L wrist X-ray | lat view | image width 67.1 mm:
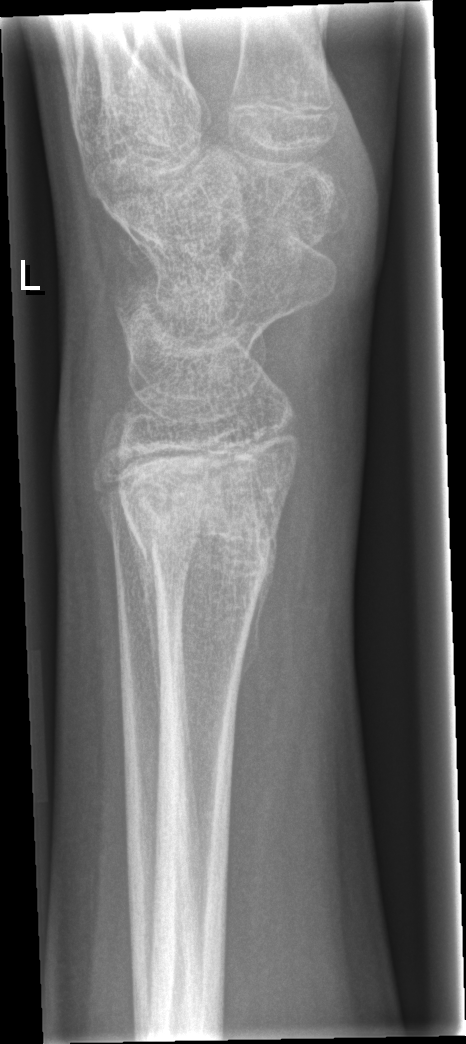

periosteal new bone = <120,501>-<161,709> <236,517>-<280,686>
AO classification = 23r-M/3.1; 23u-E/7
bone fracture = 1 @ <120,487>-<285,592>